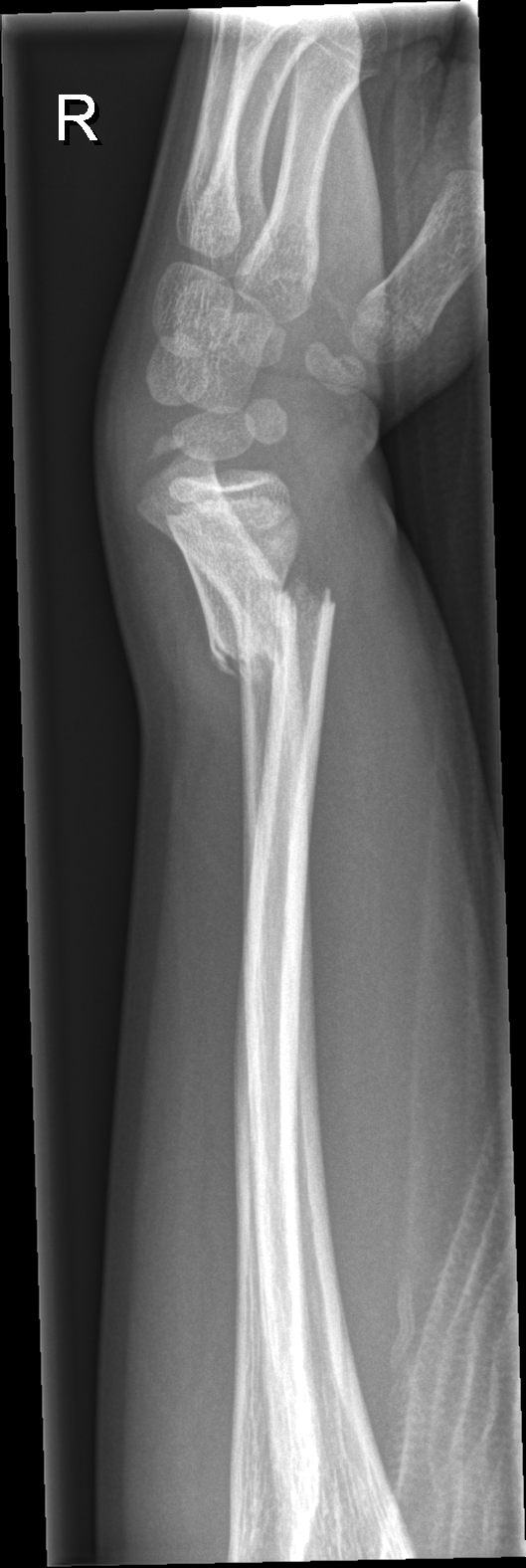
Lateral projection | Rt plain radiograph of the wrist | 9.1y M | initial study | image size 526x1568:
Findings: (coordinates are [x1, y1, x2, y2] in image pixels) One fracture at <206,567>-<339,680>. Fracture classified AO/OTA 23-M/3.1. Soft-tissue finding: <293,469>-<465,980>, <131,528>-<254,889>.